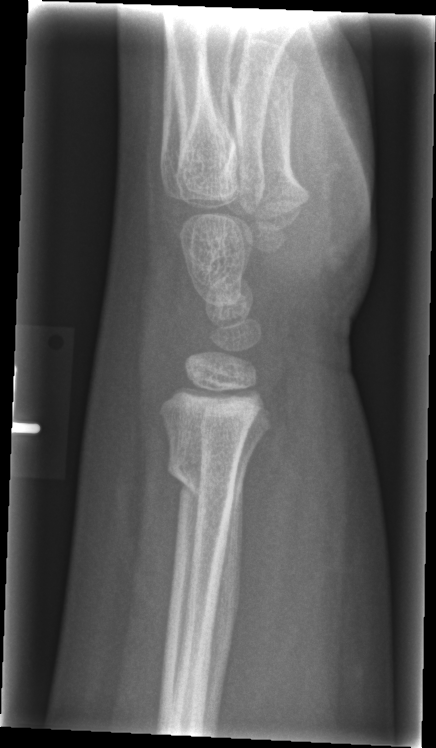

Left wrist plain radiograph of the wrist, lat
One fracture at bbox(162, 448, 238, 520).